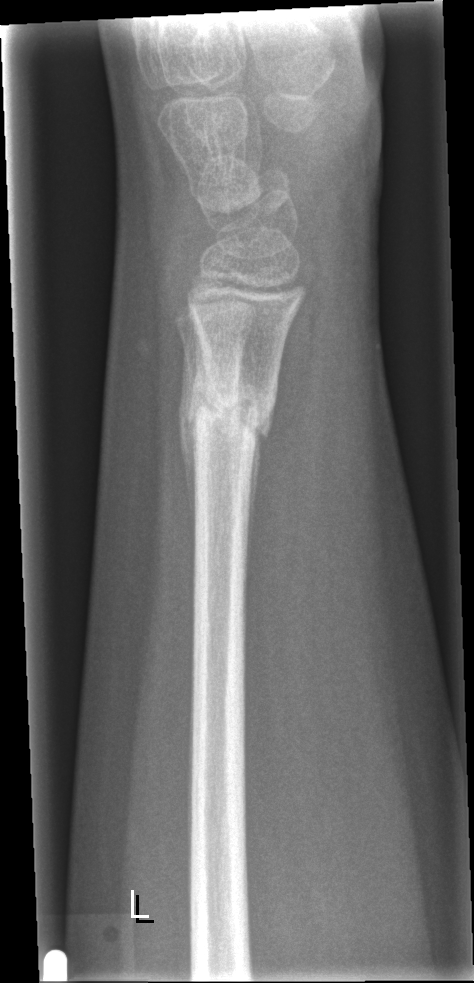
Left wrist X-ray; lateral projection
Bounding boxes in image-pixel xyxy.
Periosteal reaction identified at 188,328,209,534; 178,345,197,538; 246,430,261,593.
Fracture classified AO/OTA 23-M/3.1.
Fx identified at 191,384,273,441.
Reduced bone mineral density.